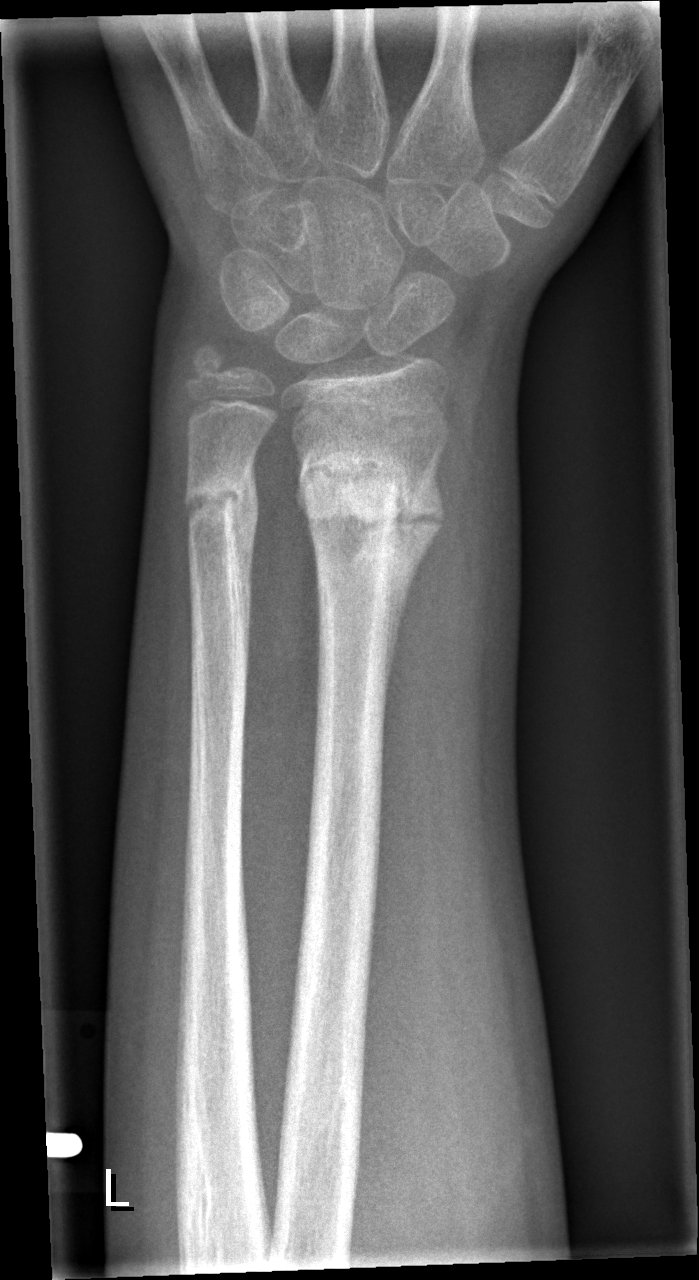
AP view; left plain radiograph of the wrist; image width 100.7 mm; image size 699x1280 —
  osteopenia: present
  ao: 23-M/3.1; 23u-E/7
  periostealreaction: [386, 450, 450, 704] [227, 448, 261, 632]
  fracture: 3 @ [294, 435, 427, 549] [182, 471, 256, 532] [182, 338, 232, 385]